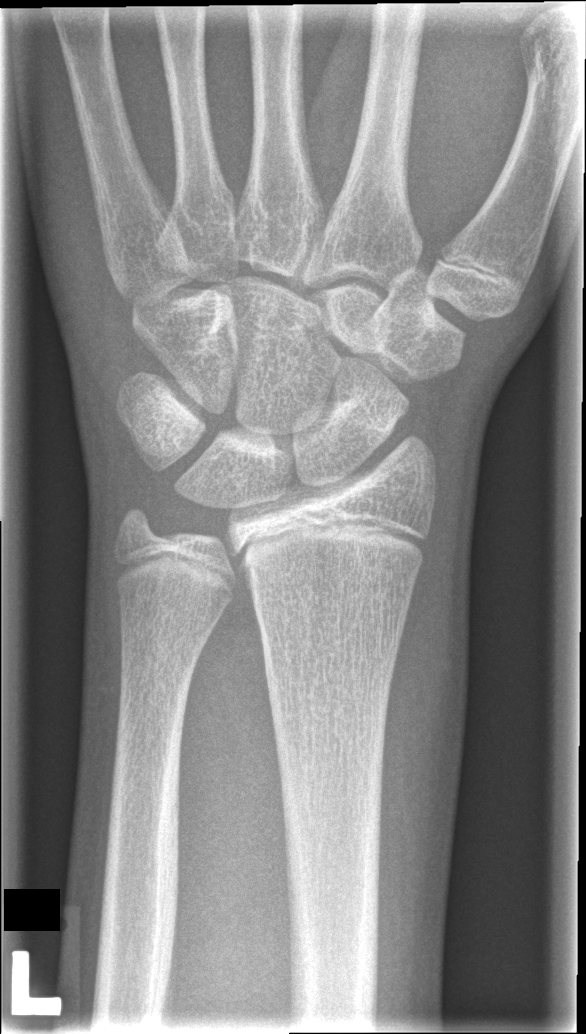
Left wrist plain radiograph of the wrist, posteroanterior, pediatric patient (boy, age 13.8), image width 84.4 mm:
{
  "fracture": "none labeled"
}